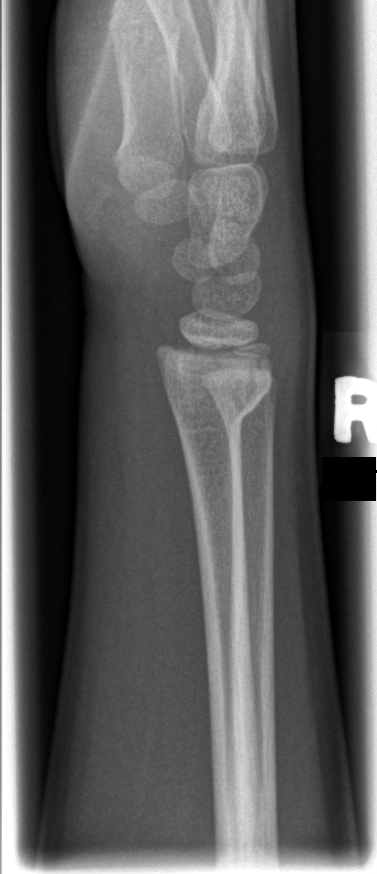

Lat view, Rt wrist XR, index exam:
One fracture at [167, 386, 266, 438].